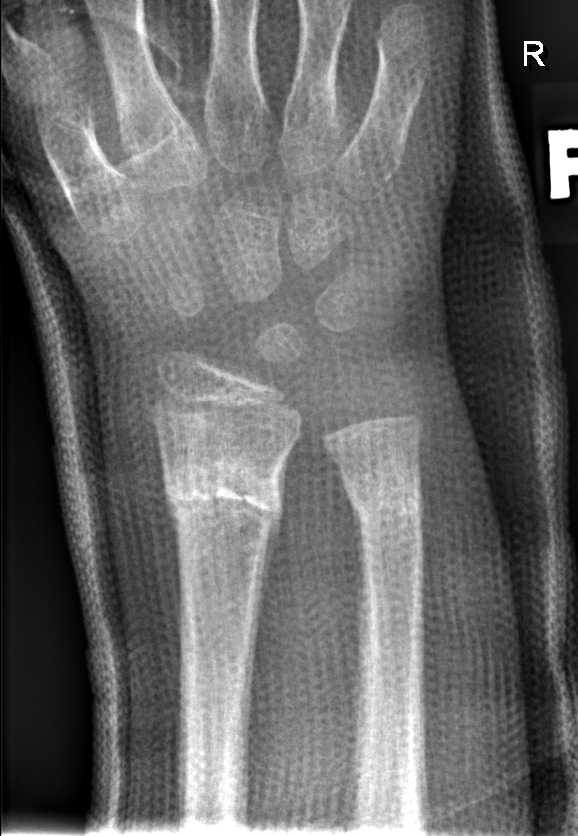

Right wrist X-ray; PA view; cast present —
Fracture identified at bbox(159, 447, 288, 540); bbox(346, 466, 427, 527).
Periosteal reaction — bbox(253, 453, 291, 650); bbox(163, 468, 184, 666); bbox(350, 498, 368, 662).
AO/OTA classification: 23-M/2.1.